Left wrist plain radiograph of the wrist; lateral view; cast in situ; detector: Siemens: 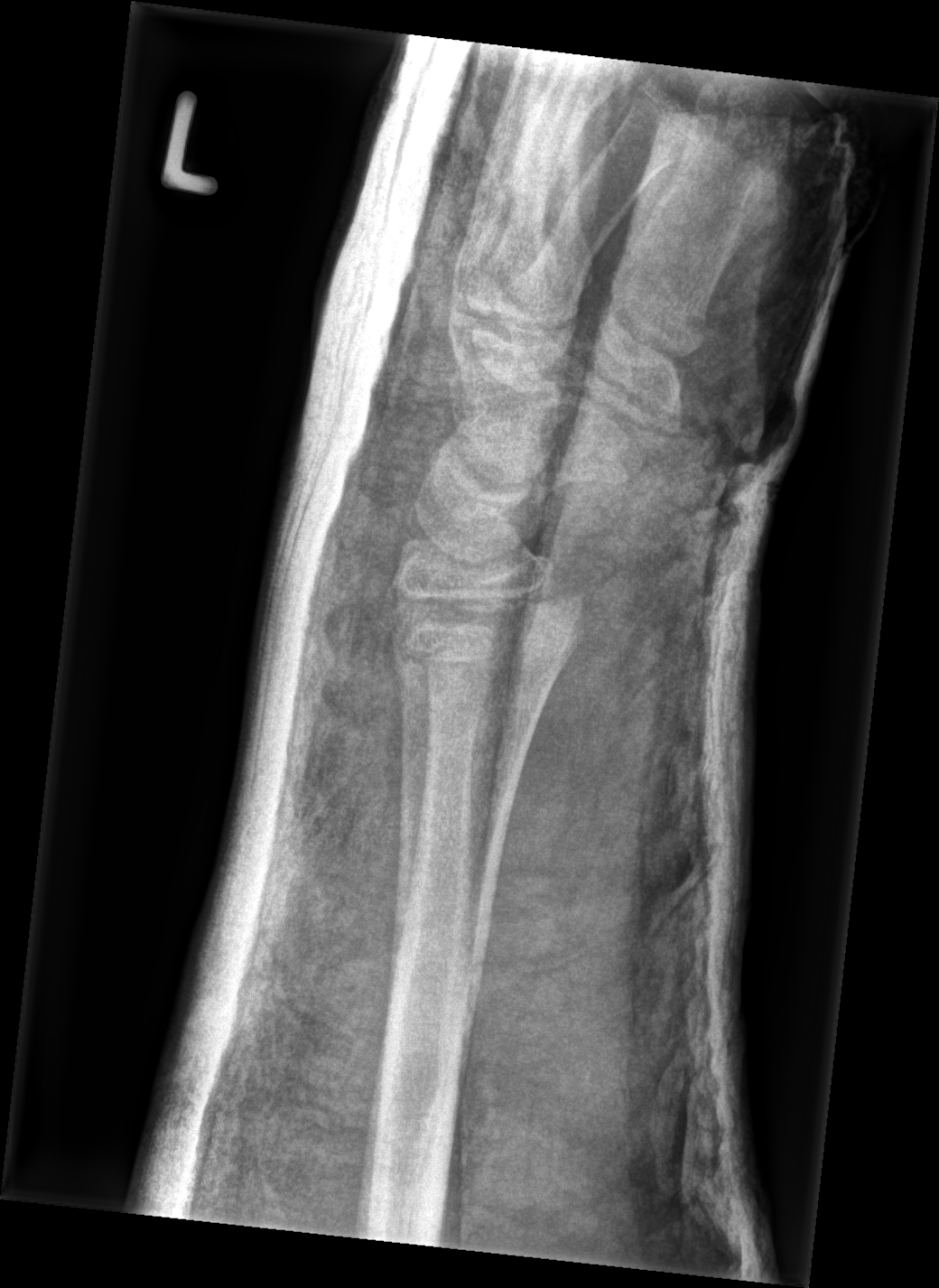
* Fracture classified AO/OTA 23r-E/2.1; 23u-E/7.
* One Fx at (left=387, top=578, right=590, bottom=677).